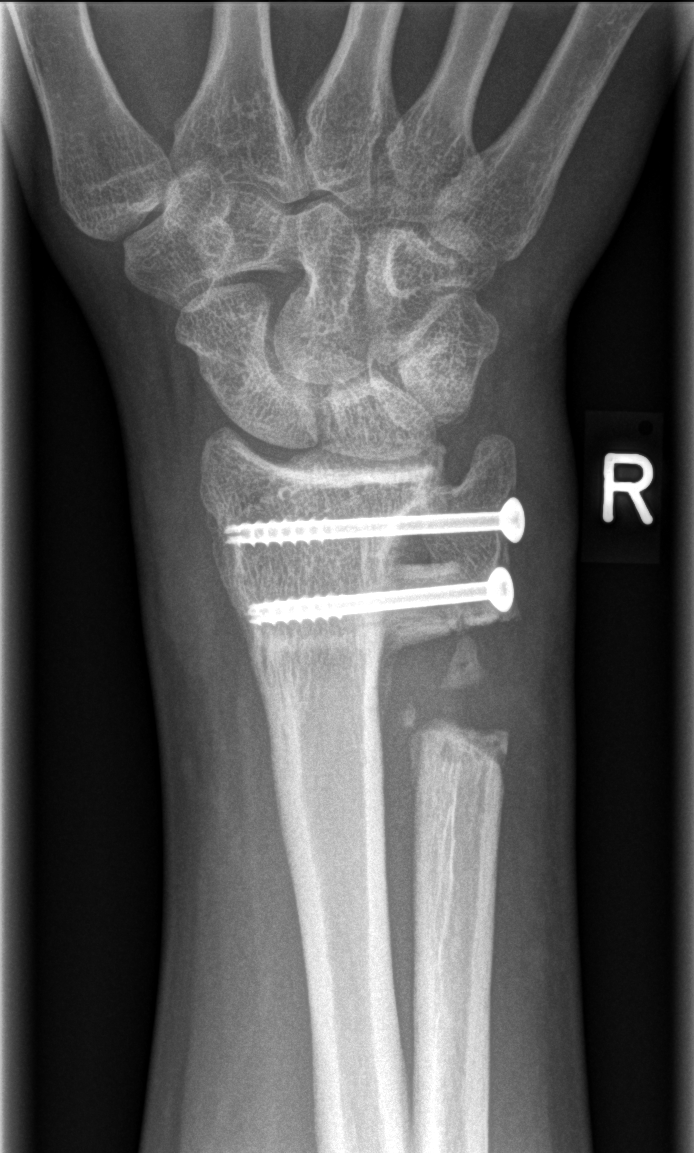 Right wrist plain film | AP projection —
{
  "_coords": "bounding boxes in image-pixel xyxy",
  "fracture": "none labeled",
  "boneanomaly": "356 435 539 789",
  "metal": "241 565 517 631 | 221 492 528 549"
}